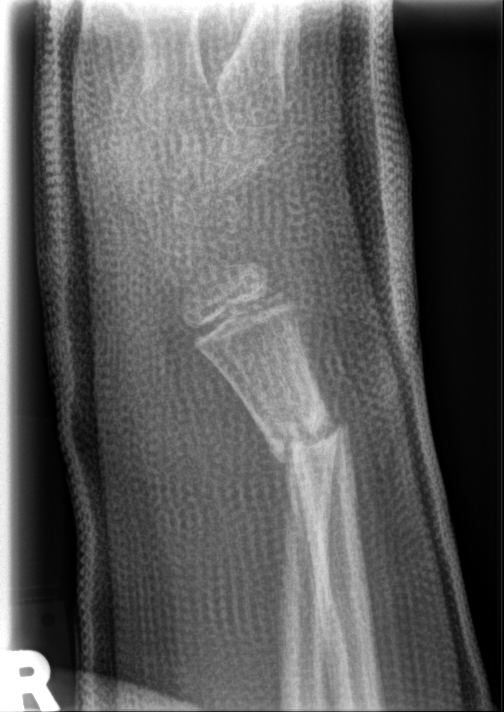
Right wrist plain film, lateral, 7.8-year-old girl, follow-up, imaged through cast, Siemens —
• Coordinates are [x1, y1, x2, y2] in image pixels.
• Bone fracture identified at <262,400>-<357,464>.
• Periosteal reaction — <270,445>-<324,631>.